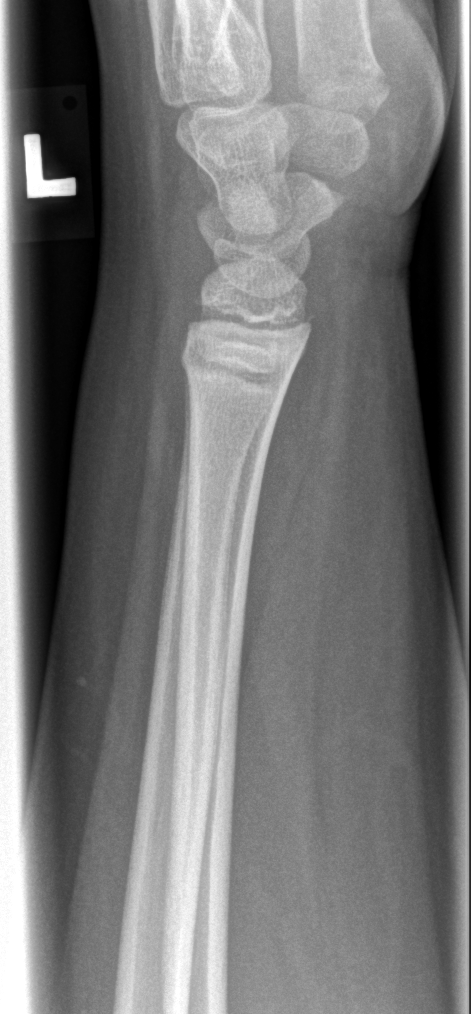

Lt wrist plain film · lat view · male, 9.5 yo · 67.8 mm image width
(coordinates are [x1, y1, x2, y2] in image pixels)
Q: Locate any fractures.
A: Fracture — (left=178, top=303, right=322, bottom=386)